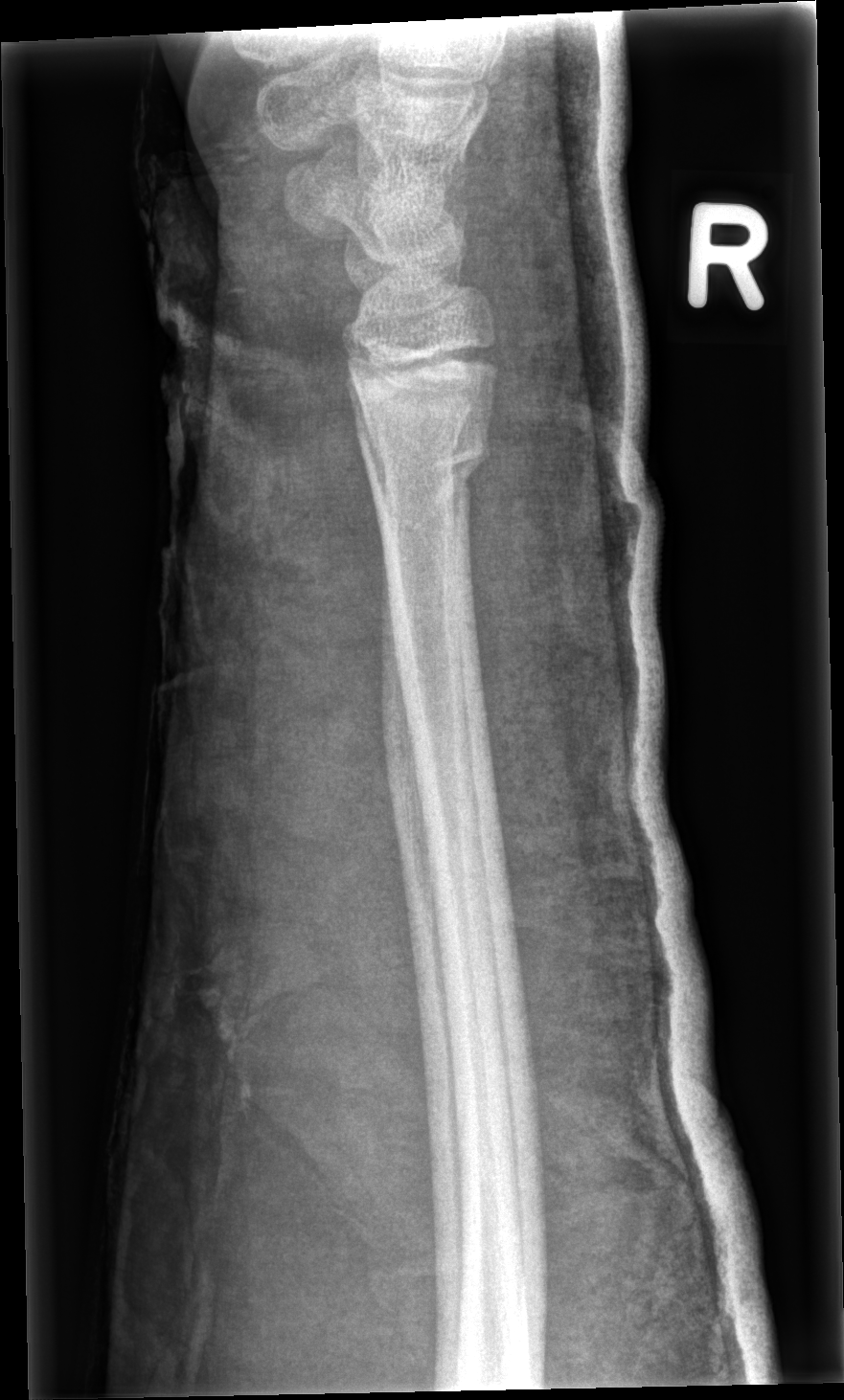 Lateral, R wrist plain film, boy, 11.9 yo, in cast.
{"_coords": "pixel coordinates, top-left origin, xyxy", "fracture": "1 @ 348 408 505 524"}